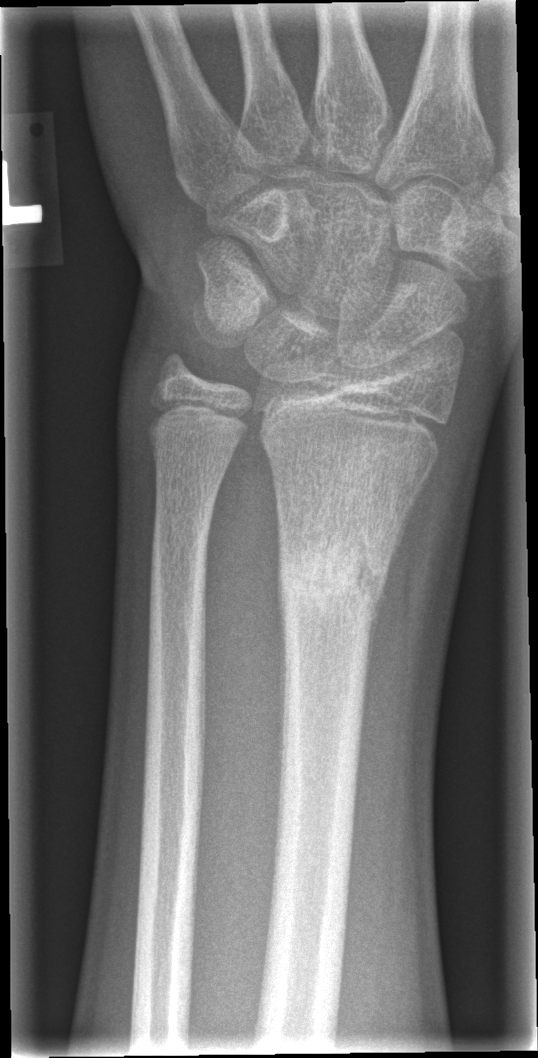

Left wrist X-ray · PA/AP projection · pediatric patient (female, age 11.4) · 77.5 mm image width
• Boxes as x1,y1,x2,y2 (top-left / bottom-right, pixel units).
• Periosteal new bone — (366, 486, 422, 682).
• Osteopenic.
• One bone fracture at (273, 525, 392, 627).